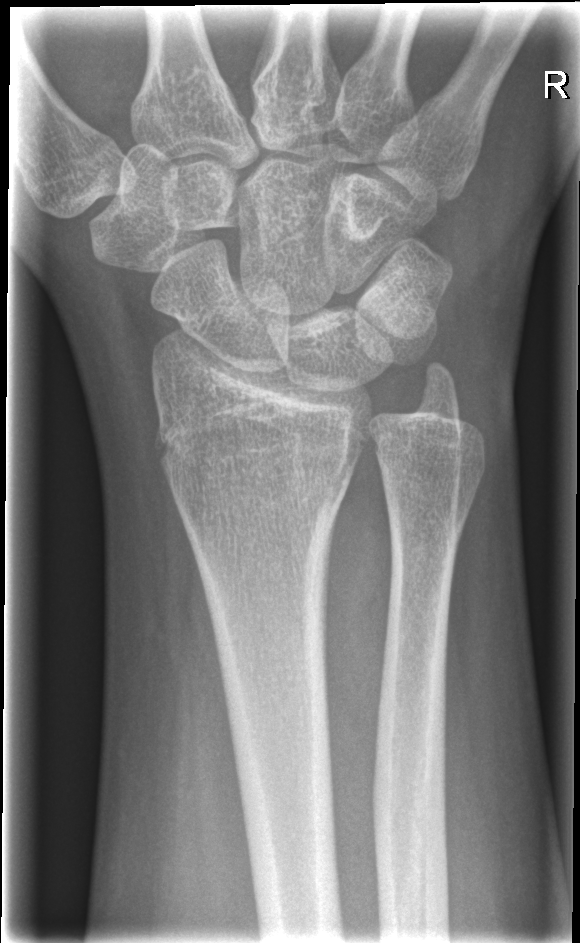 Right wrist X-ray; AP view; pediatric patient (female, age 16.7)
Fracture = none labeled